PA projection · right wrist X-ray · age 13.5 y, male · cast in situ · image width 115.9 mm.
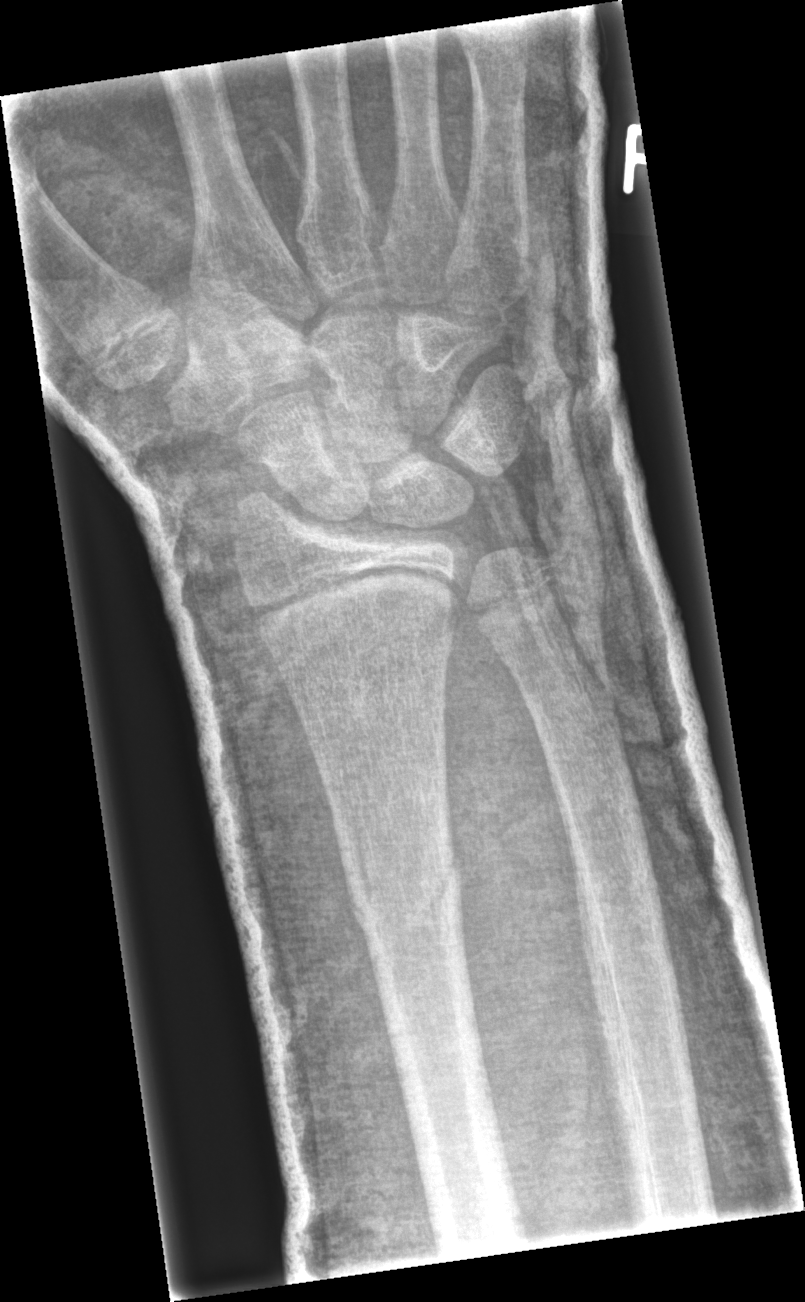 * Fracture — (left=338, top=846, right=471, bottom=954).
* Fracture classified AO/OTA 22r-D/4.1; 23u-E/7.